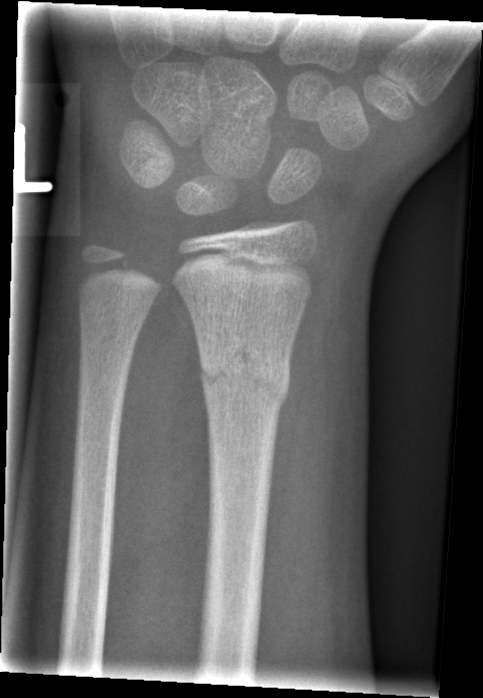

Frontal; Lt wrist XR; 7.7-year-old female; presentation radiograph; acquired on Siemens —
(coordinates are [x1, y1, x2, y2] in image pixels)
Bone fracture = 188,332,296,424
AO classification = 23r-M/3.1